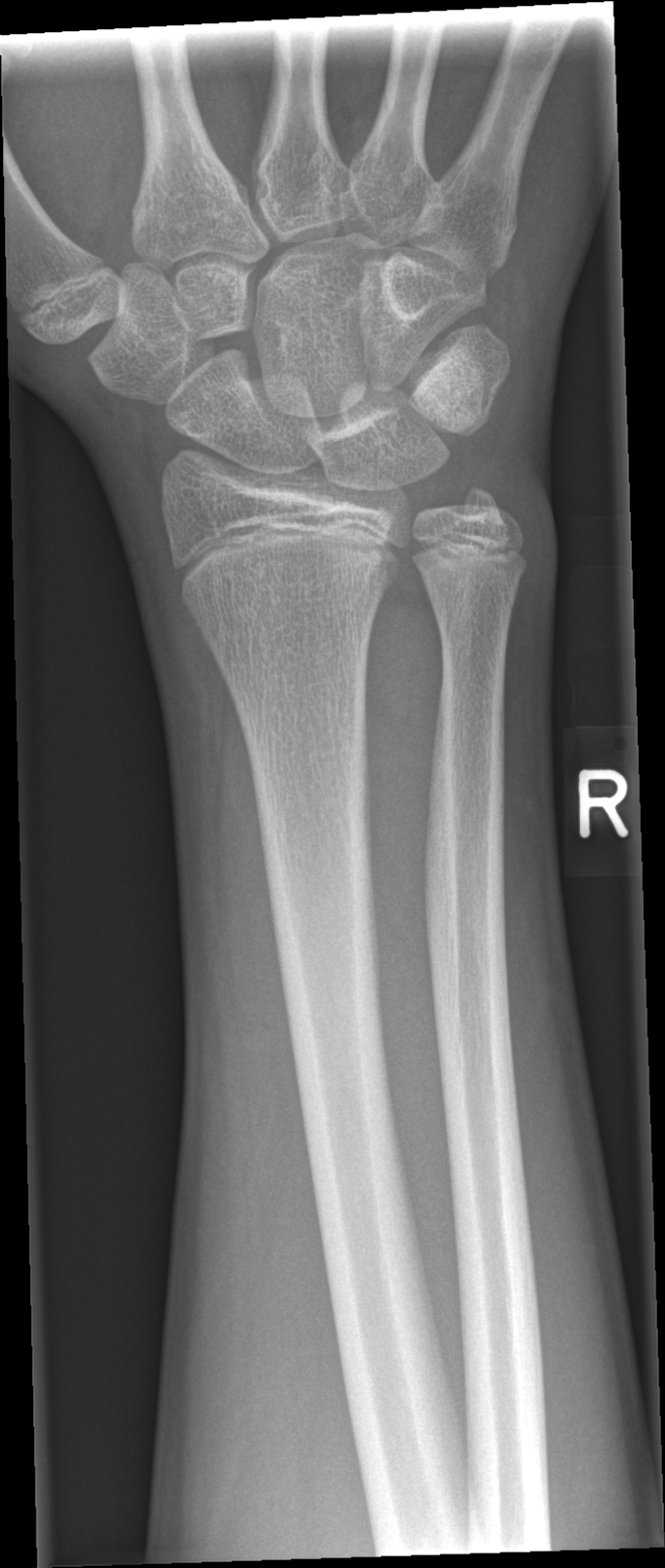
Rt pediatric wrist radiograph · frontal view · 14.3y M · presentation radiograph · 665 by 1568 pixels.
Fracture: none labeled.